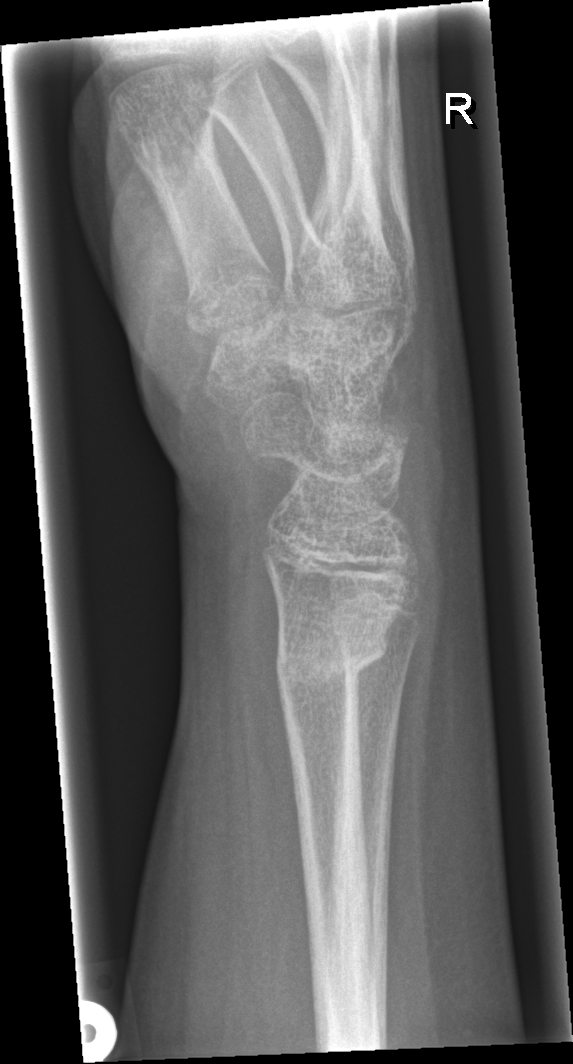 Lat projection · right wrist plain film · 13.1-year-old boy —
Osteopenia = present
AO code = 23r-M/3.1
Fx = <271,591>-<403,697>